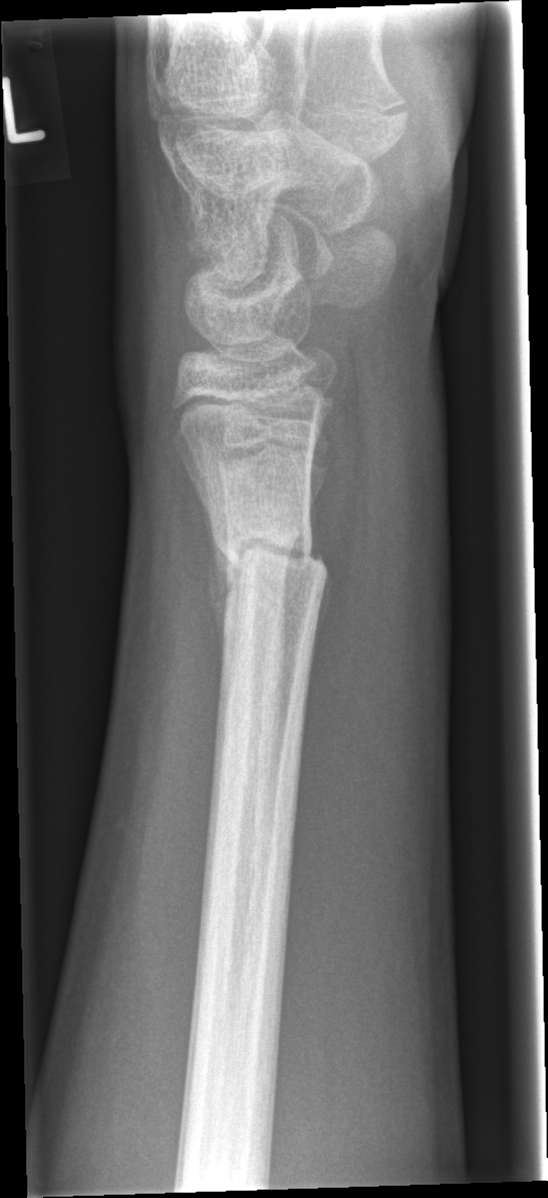
Lat projection | left wrist pediatric wrist radiograph | age 13 y, boy | 548 by 1198 pixels
* Fracture identified at <203,511>-<334,596>.